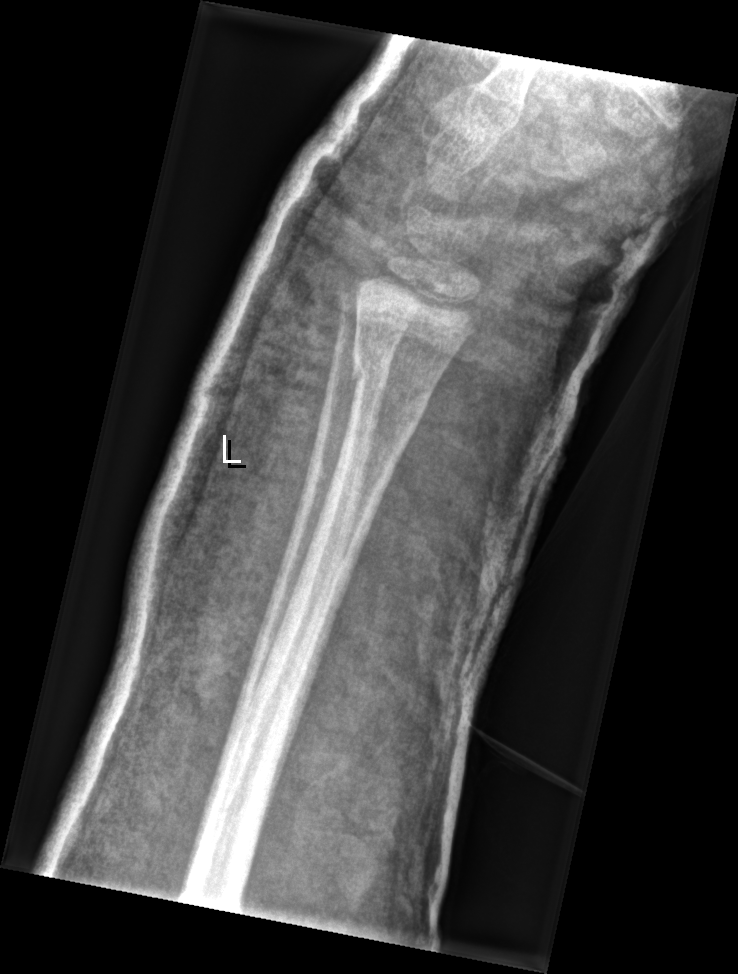

Lat, left wrist plain film, image width 106.3 mm, image size 738x974 —
Fx = (left=348, top=340, right=437, bottom=442)
AO/OTA = 23-M/3.1